Left wrist plain film · frontal view · age 13 y, boy —

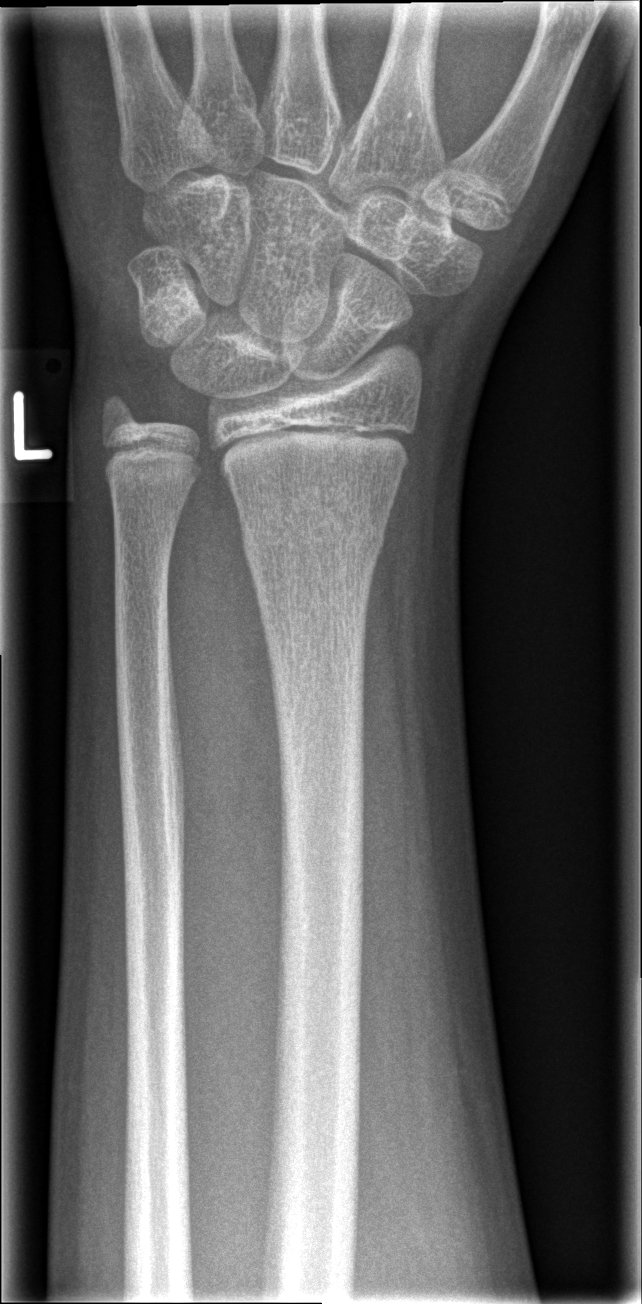
{"_coords": "boxes as x1,y1,x2,y2 (top-left / bottom-right, pixel units)", "fracture": "bbox(239, 513, 394, 574)", "ao": "23r-M/2.1"}